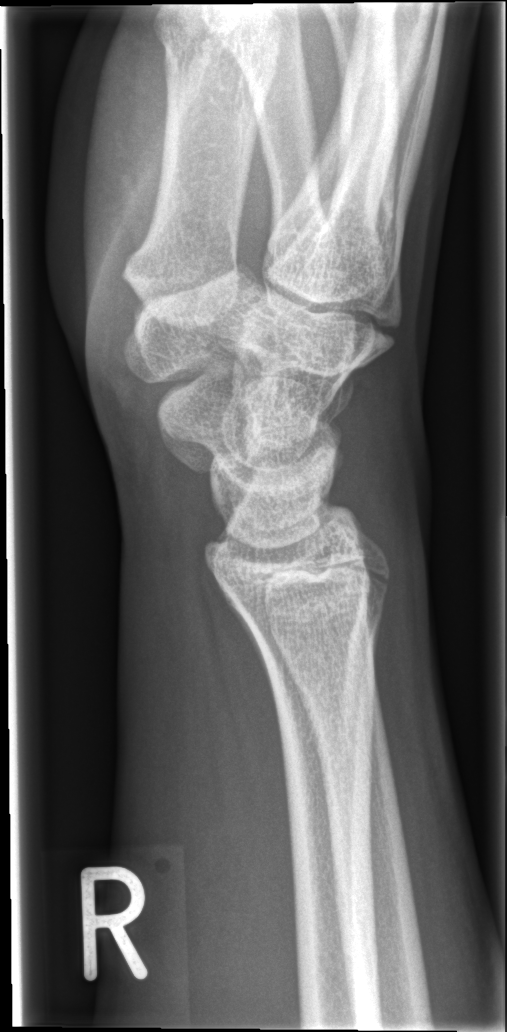

Right wrist radiograph; lat projection.
Fracture: none labeled.